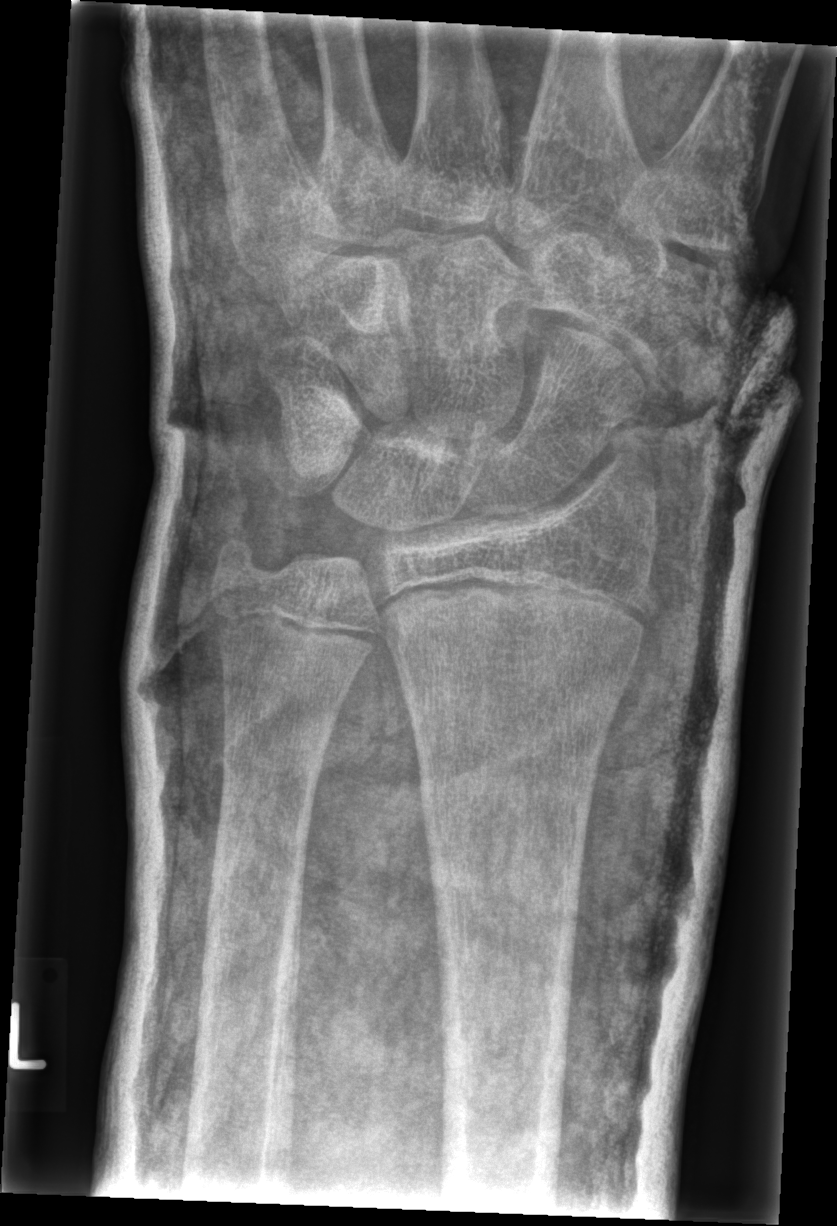
Lt wrist radiograph | AP projection | male, 14.4 yo | cast in situ | image size 837x1226.
{"ao": "23r-E/2.1", "fracture": "[x1=371, y1=558, x2=664, y2=664]"}